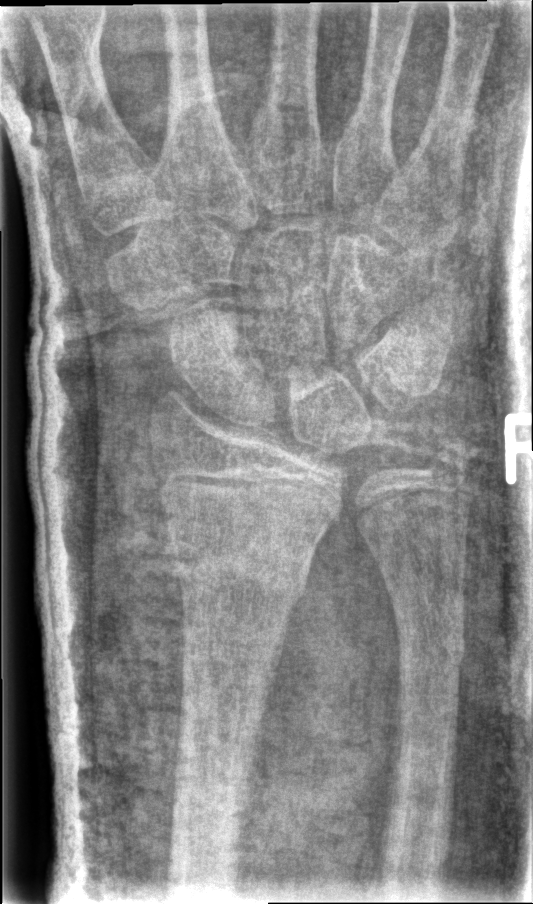 Frontal view · Rt wrist plain film · 10.6y F · imaged through cast:
Bone fractures — 163,530,312,609; 389,599,468,674.